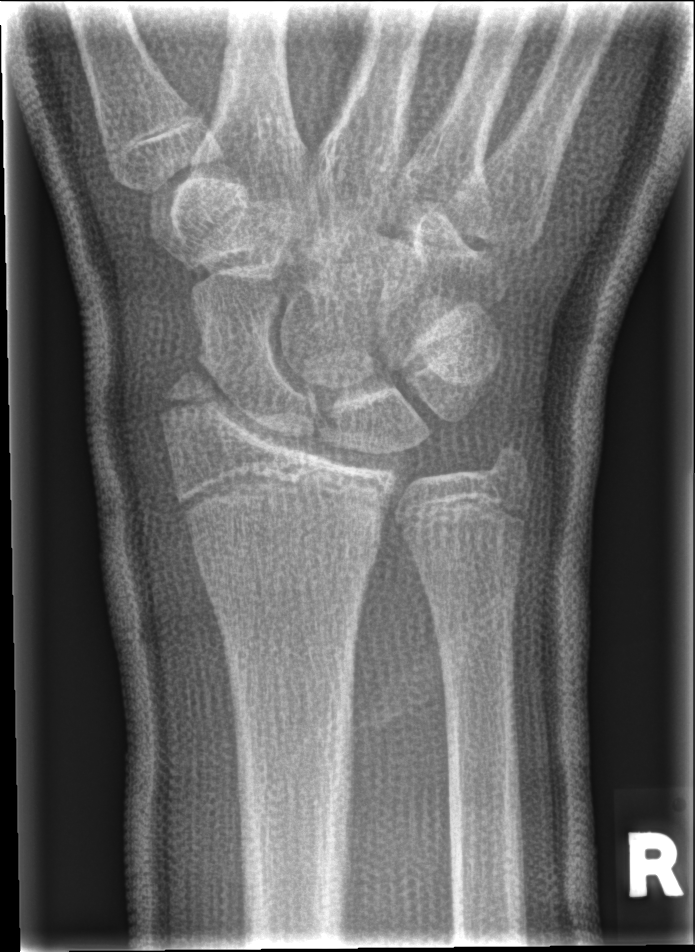 Right wrist XR; AP view; 14.1y M; follow-up —
- Boxes as x1,y1,x2,y2 (top-left / bottom-right, pixel units).
- One fracture at [157, 365, 260, 420].
- AO/OTA classification: 23r-E/7.